Rt wrist XR · posteroanterior projection · 6-year-old boy · imaged through cast · 680 by 765 pixels
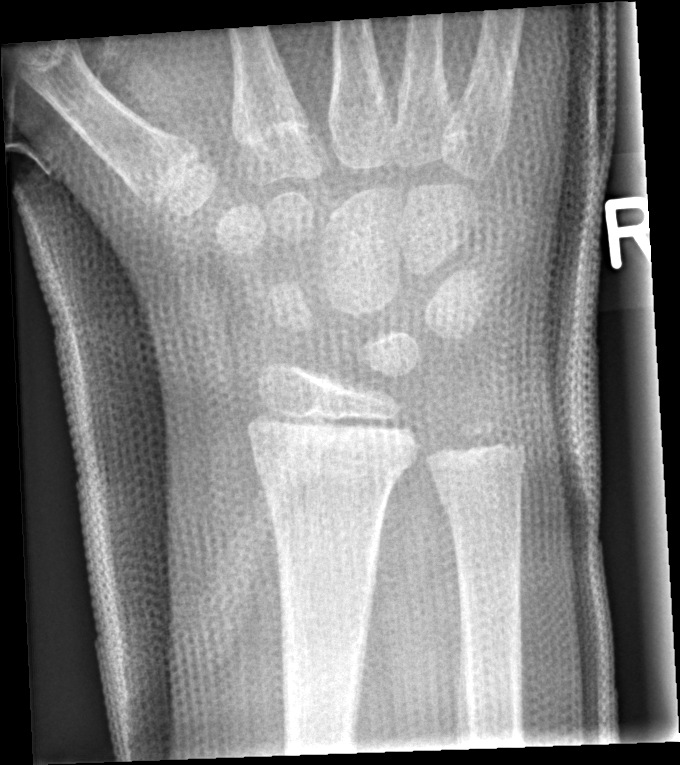
Boxes as x1,y1,x2,y2 (top-left / bottom-right, pixel units). AO/OTA classification: 23r-E/2.1; 23u-M/2.1. Fracture: (left=244, top=415, right=419, bottom=493), (left=435, top=453, right=529, bottom=514).